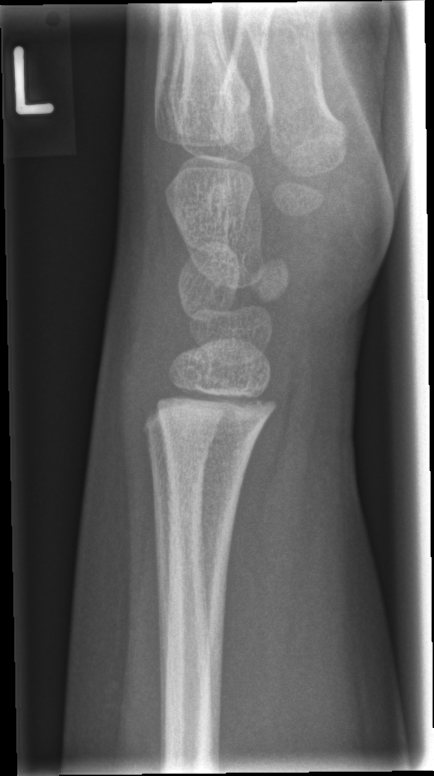 Left wrist radiograph | lat projection.
Q: Is there a fracture?
A: No fracture labeled